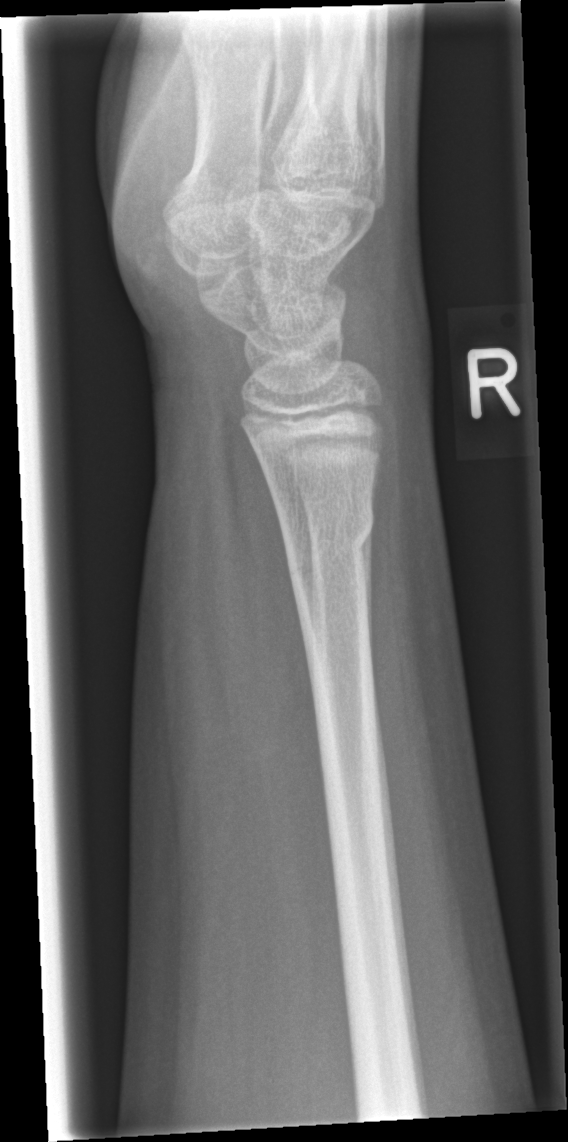
R plain radiograph of the wrist · lat projection · acquired on Siemens:
Bone fracture = [280, 491, 381, 583]
AO classification = 23r-M/2.1